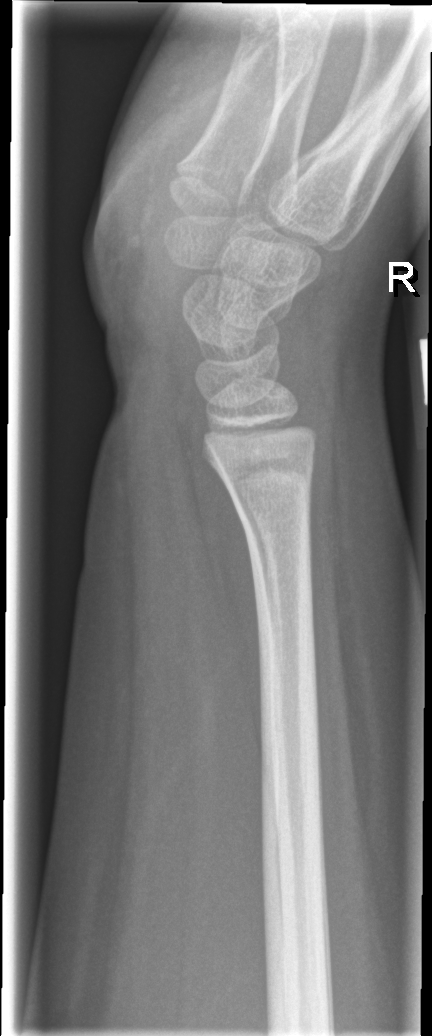 Right pediatric wrist radiograph · lat view · acquired on Siemens:
Findings: No fracture annotation.